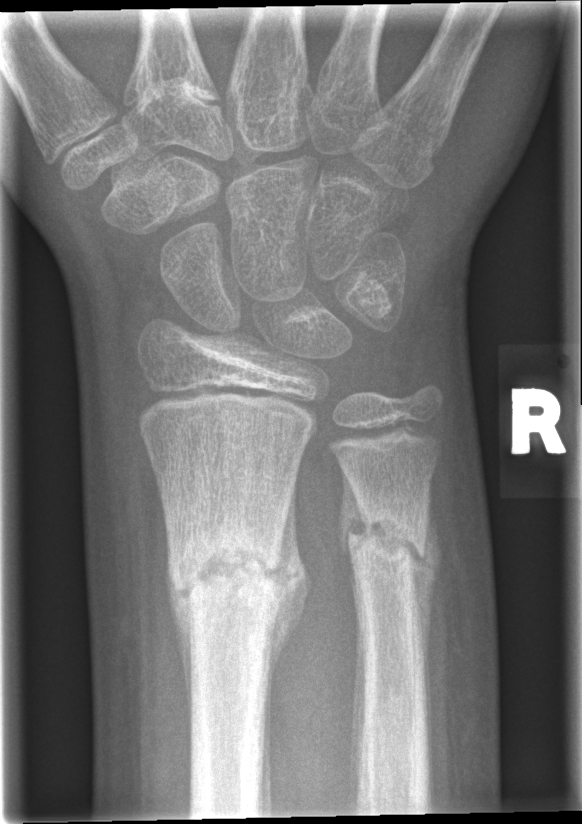

Right wrist plain radiograph of the wrist; PA/AP view
(bounding boxes in image-pixel xyxy)
Fx: <164,518>-<291,623>, <340,502>-<433,585>
AO classification: 23-M/3.1
Periosteal reaction: <267,474>-<313,689> <406,496>-<442,749> <165,535>-<193,744> <334,473>-<370,623>